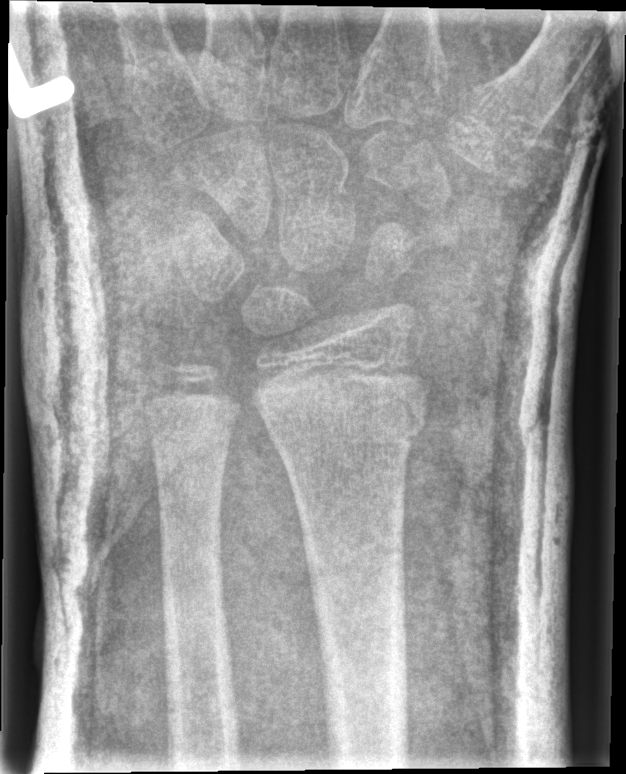 Lt wrist plain film, posteroanterior view, 10.6-year-old boy, follow-up study, Siemens, image width 90.1 mm.
Q: Fracture present?
A: One fracture at 252,368,433,456